Lt wrist plain film, lateral view, pediatric patient (girl, age 9.1), follow-up, cast in situ —

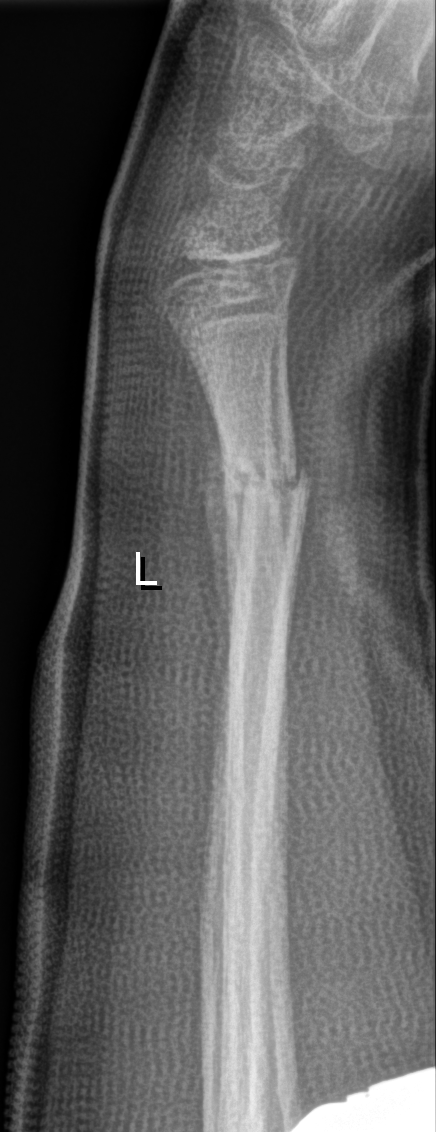
Findings: (coordinates are [x1, y1, x2, y2] in image pixels) Periosteal new bone identified at 200,371,244,652. Fracture classified AO/OTA 23r-M/3.1. Bone fracture identified at 221,445,315,517.